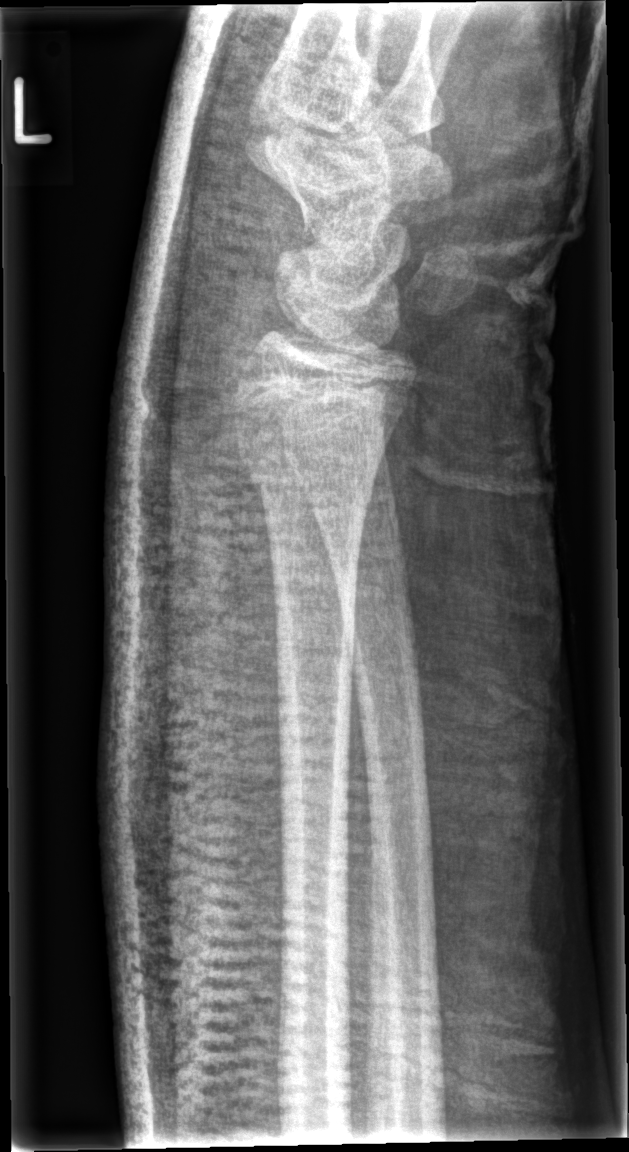

Lt wrist plain film | lateral | girl, 14 yo | subsequent exam | cast present.
Bone fracture — [x1=233, y1=421, x2=380, y2=519].